Left wrist radiograph · PA projection · age 10.2 y, female · acquired on Siemens · 695 by 894 pixels

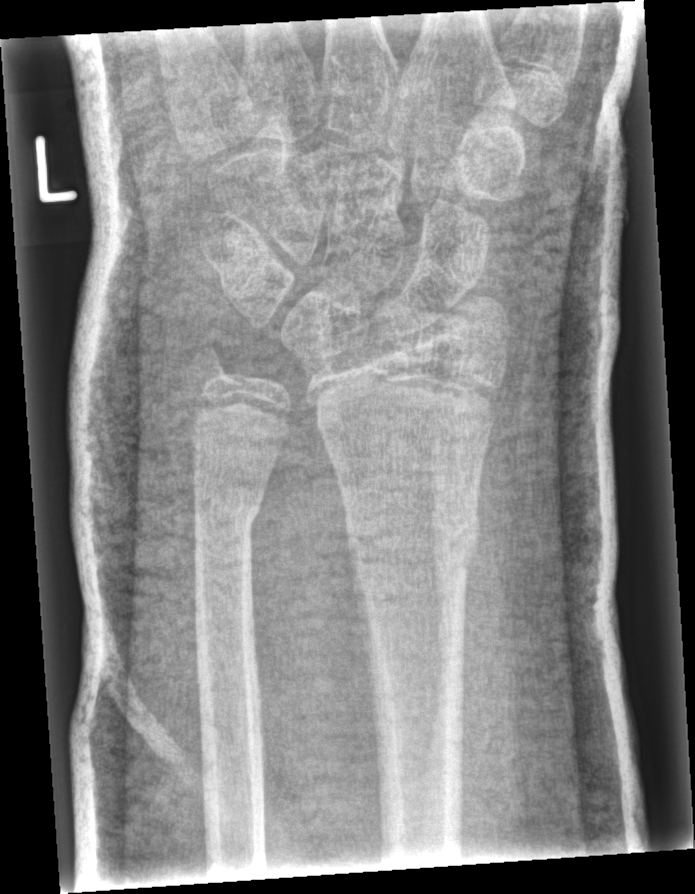
{"ao": "23-M/2.1", "fracture": "(347, 504, 485, 586) (192, 486, 264, 540)"}